Right wrist plain radiograph of the wrist · PA/AP · girl, 8.6 yo — 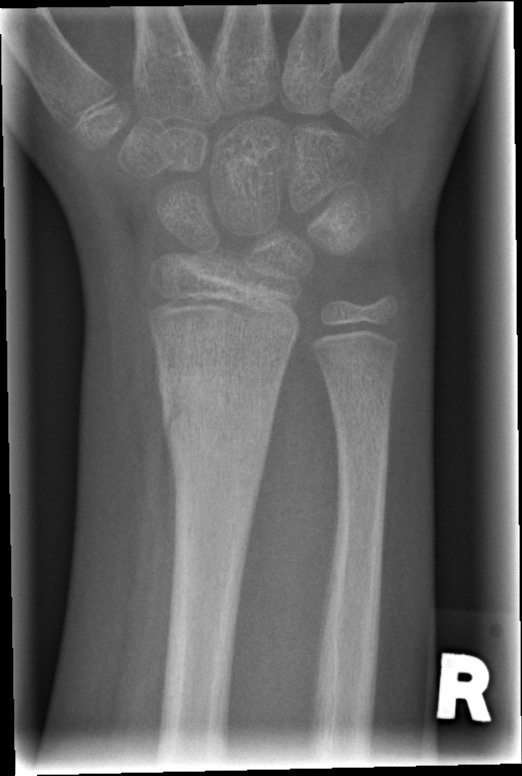

Findings: Osteopenia. Bone fracture — (153, 360, 280, 455). AO code 23-M/2.1.